Lat, right wrist plain film, 4.1y F, image 93.0 mm wide: 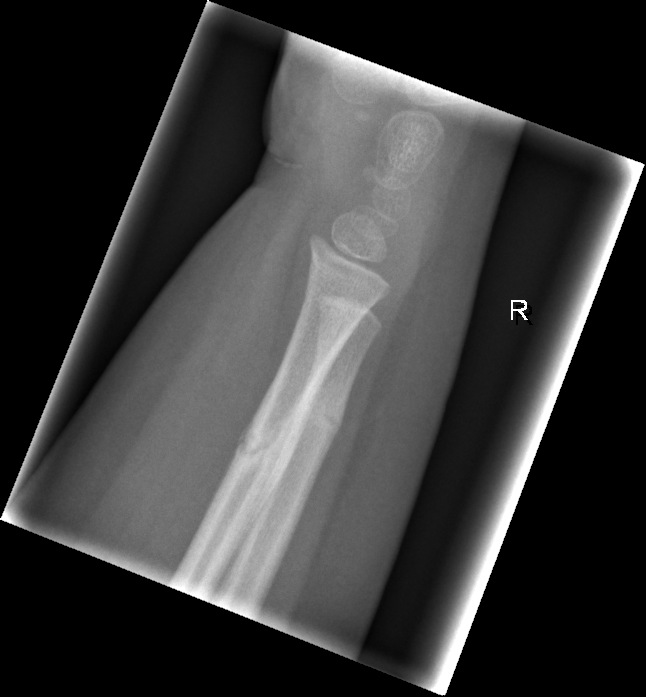
(pixel coordinates, top-left origin, xyxy)
Fracture = 2 @ <231,422>-<315,502> <297,390>-<349,445>